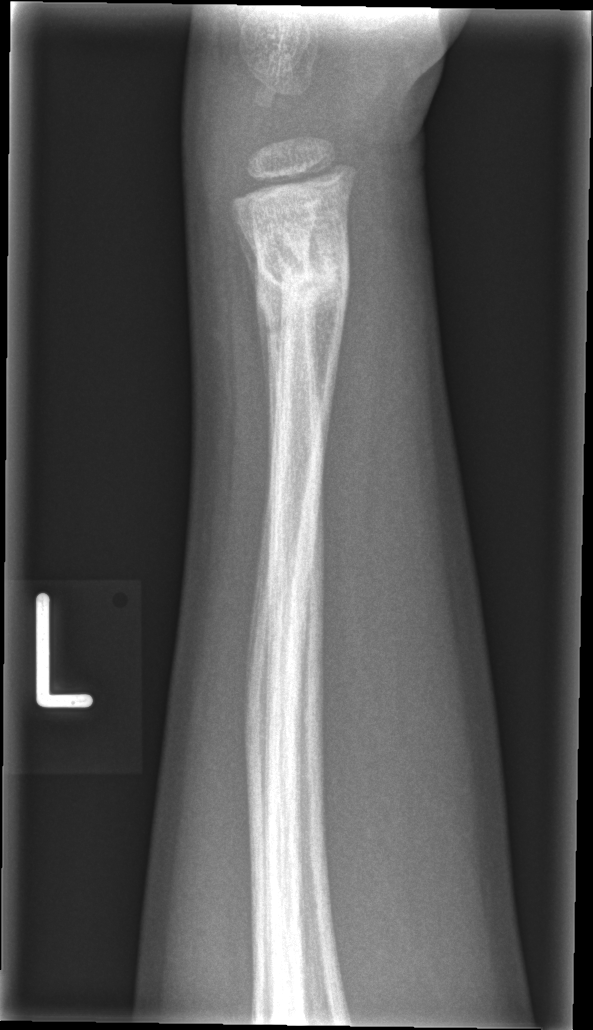 Lateral projection, left wrist X-ray.
One Fx at 238 228 353 333.
One periosteal thickening at 234 216 278 500.